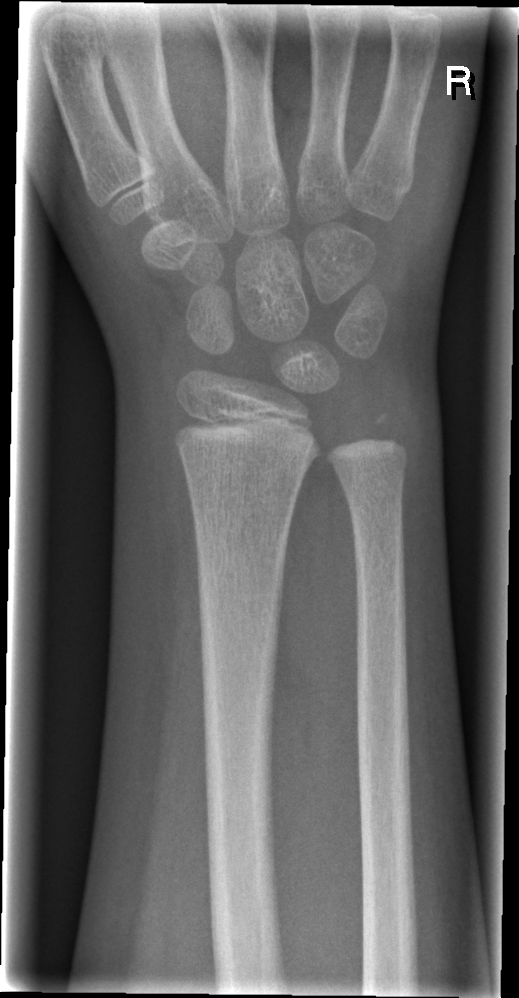
AP · right wrist X-ray · acquired on Siemens:
Findings: Fracture: none labeled.